Lateral | left wrist XR | 457 x 836 px

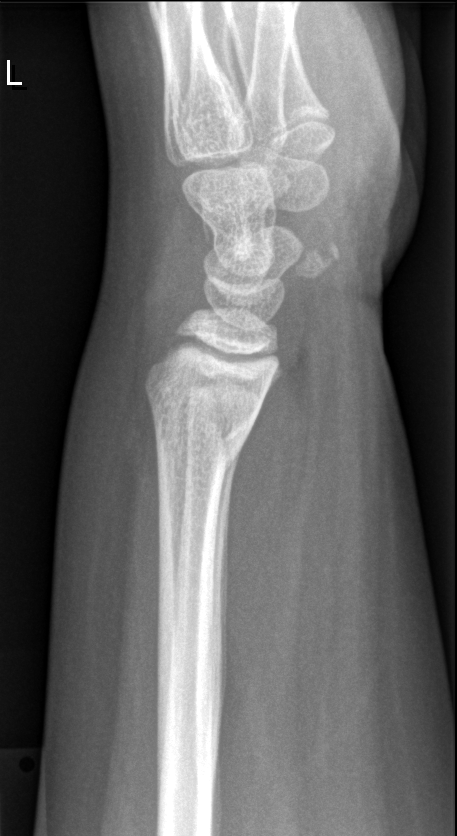
Fracture — bbox(145, 392, 255, 476).
Pronator quadratus fat-pad sign: bbox(209, 315, 320, 673).
One bone lesion at bbox(228, 216, 257, 263).